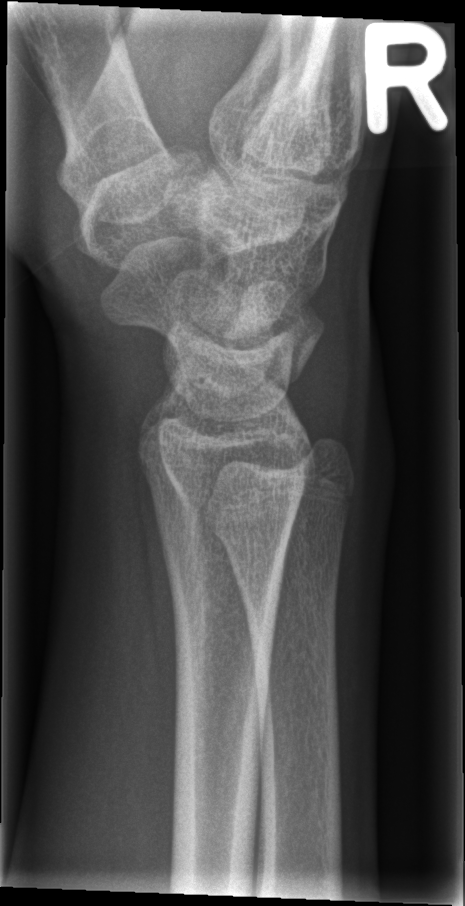 Lat | right plain radiograph of the wrist —
• No fracture labeled.